Left wrist plain film; PA projection; 14.4-year-old male

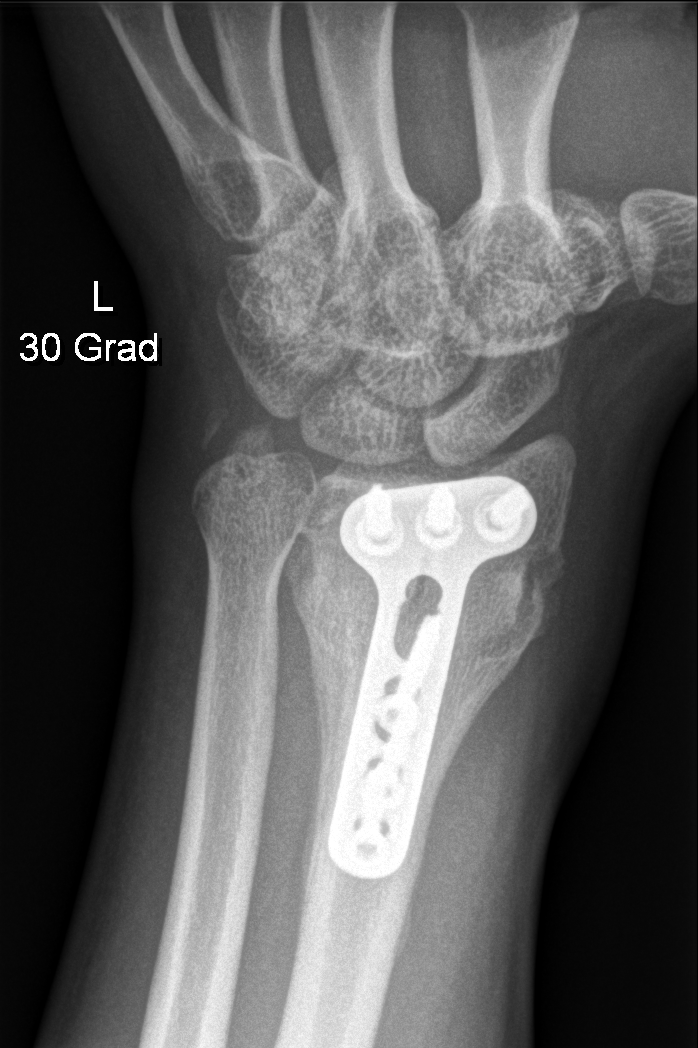

- Fx identified at [x1=294, y1=518, x2=566, y2=649] [x1=182, y1=401, x2=279, y2=485].
- AO code 23r-M/3.1; 23u-E/7.
- Metal — [x1=322, y1=469, x2=541, y2=882].